Lt pediatric wrist radiograph | lat | 14.5y M | Siemens
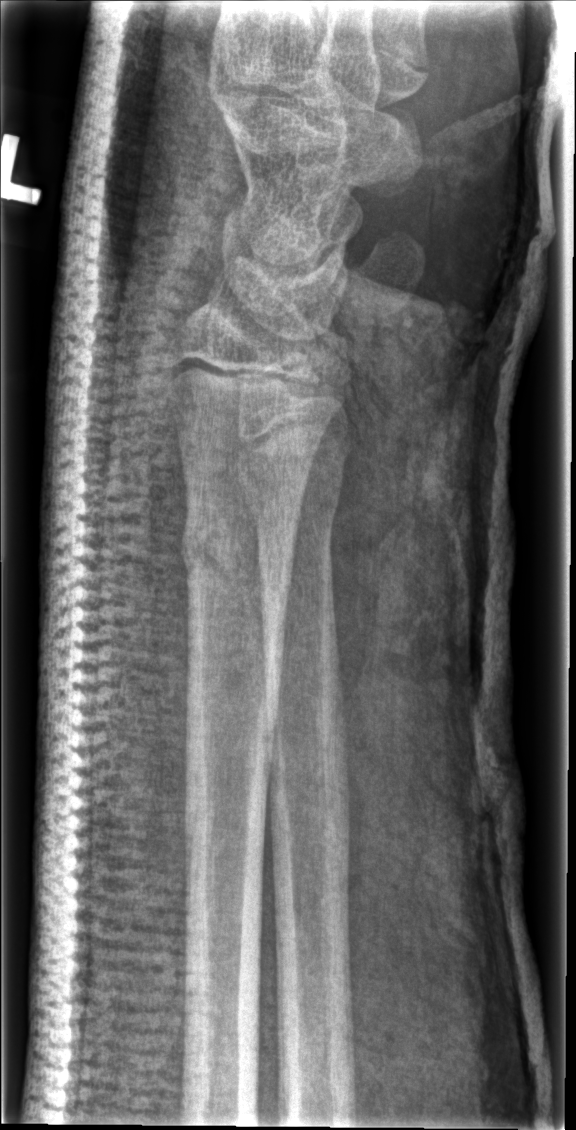

Coordinates are [x1, y1, x2, y2] in image pixels. Fracture: <178,495>-<299,596>, <240,468>-<345,542>. Fracture classified AO/OTA 23r-M/3.1; 23u-M/2.1.